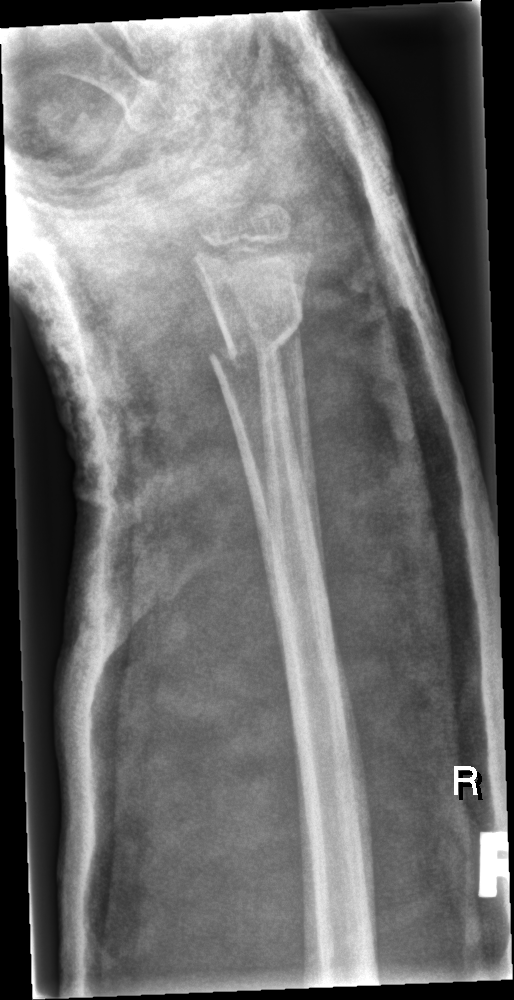
Lateral view; right pediatric wrist radiograph; boy, 7.6 yo —
Q: Fracture present?
A: One Fx at (205, 307, 306, 367)
Q: What is the AO/OTA classification?
A: AO code 23r-M/3.1; 23u-M/2.1